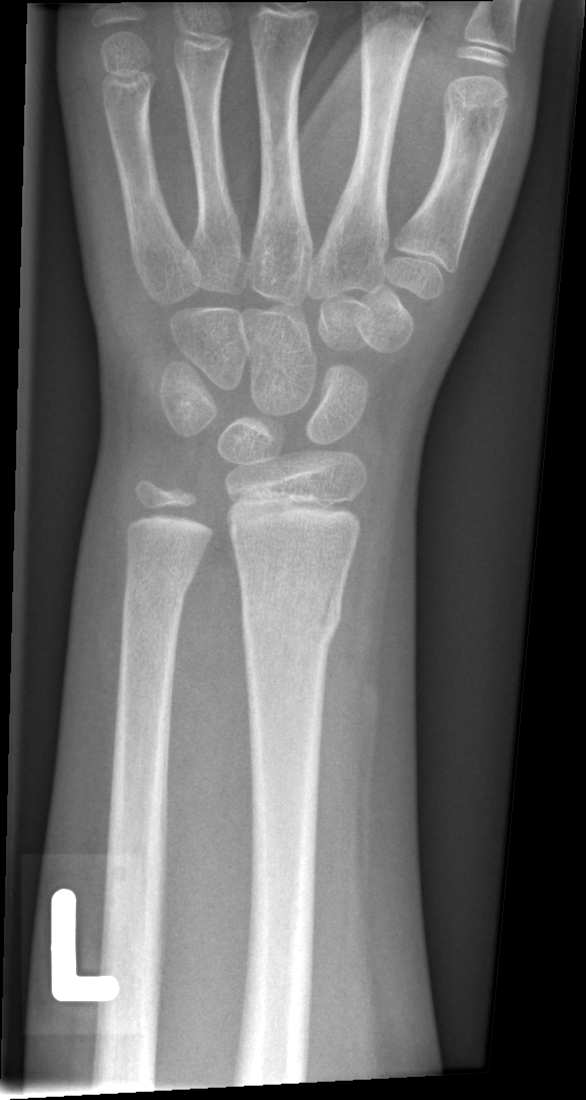
PA; Lt pediatric wrist radiograph; 7.1-year-old girl
AO code: 23-M/2.1
Fx: <237,582>-<346,654>; <120,556>-<202,608>